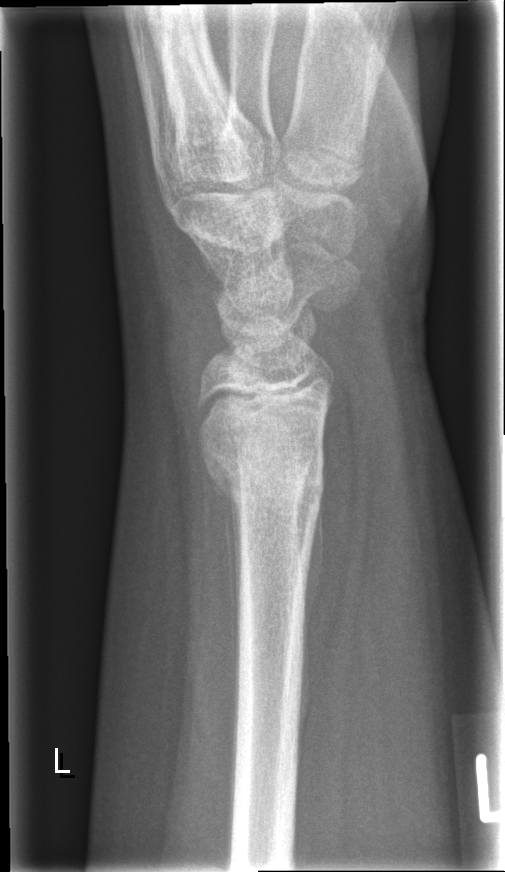

Left wrist plain film; lateral view; 10.9-year-old girl; 72.7 mm image width; 505x872:
Boxes as x1,y1,x2,y2 (top-left / bottom-right, pixel units).
Fx identified at 197,410,329,530.
AO code 23r-M/3.1; 23u-E/7.
Periosteal thickening identified at 207,454,242,796
  297,497,327,758.